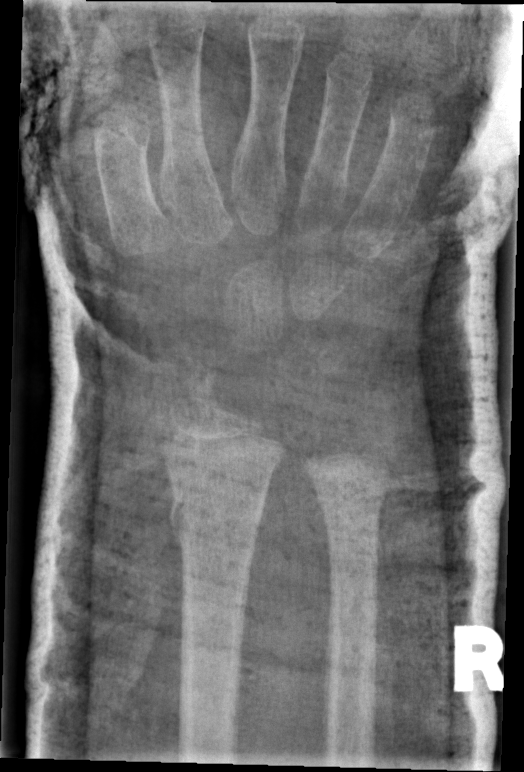
Posteroanterior, Rt plain radiograph of the wrist, 4.3-year-old boy, 524 by 772 pixels
(pixel coordinates, top-left origin, xyxy)
Fx: bbox(160, 469, 273, 549)